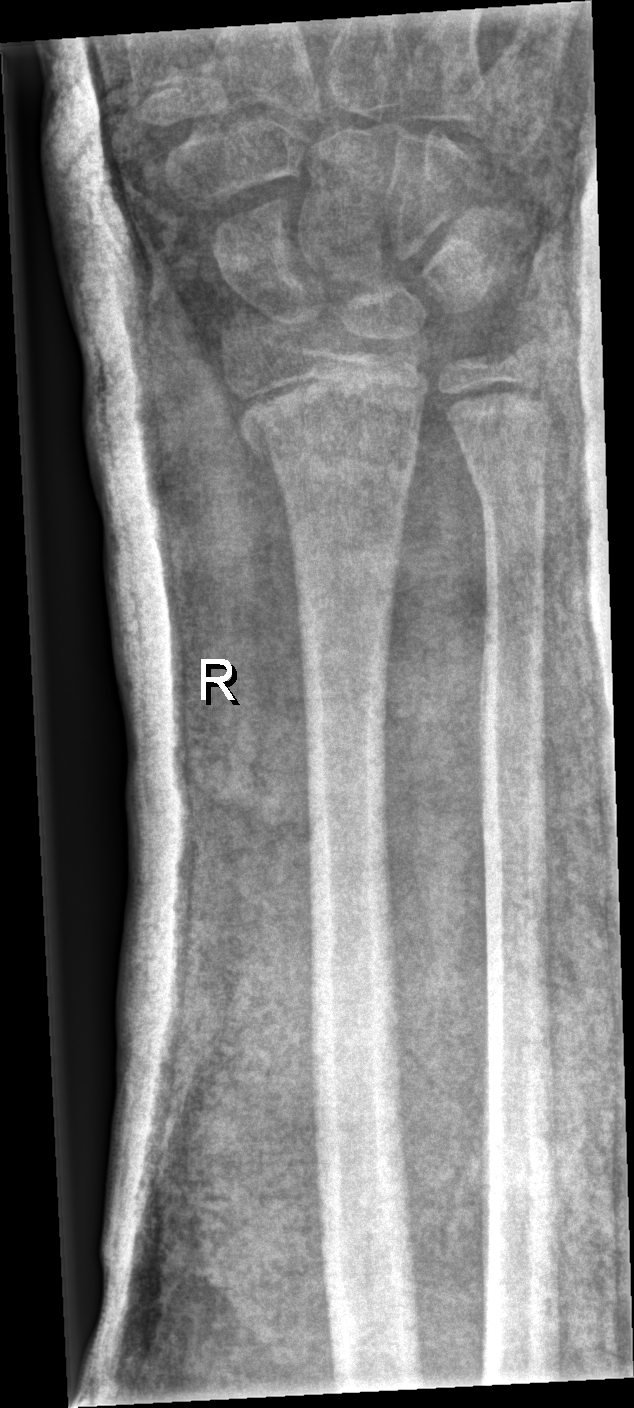
Posteroanterior view, R wrist radiograph, pediatric patient (male, age 12.6) —
Q: AO code?
A: AO/OTA classification: 23r-M/3.1; 23u-E/1
Q: Fracture present?
A: Fx identified at bbox(232, 366, 426, 468)